Lt wrist plain film, posteroanterior projection. 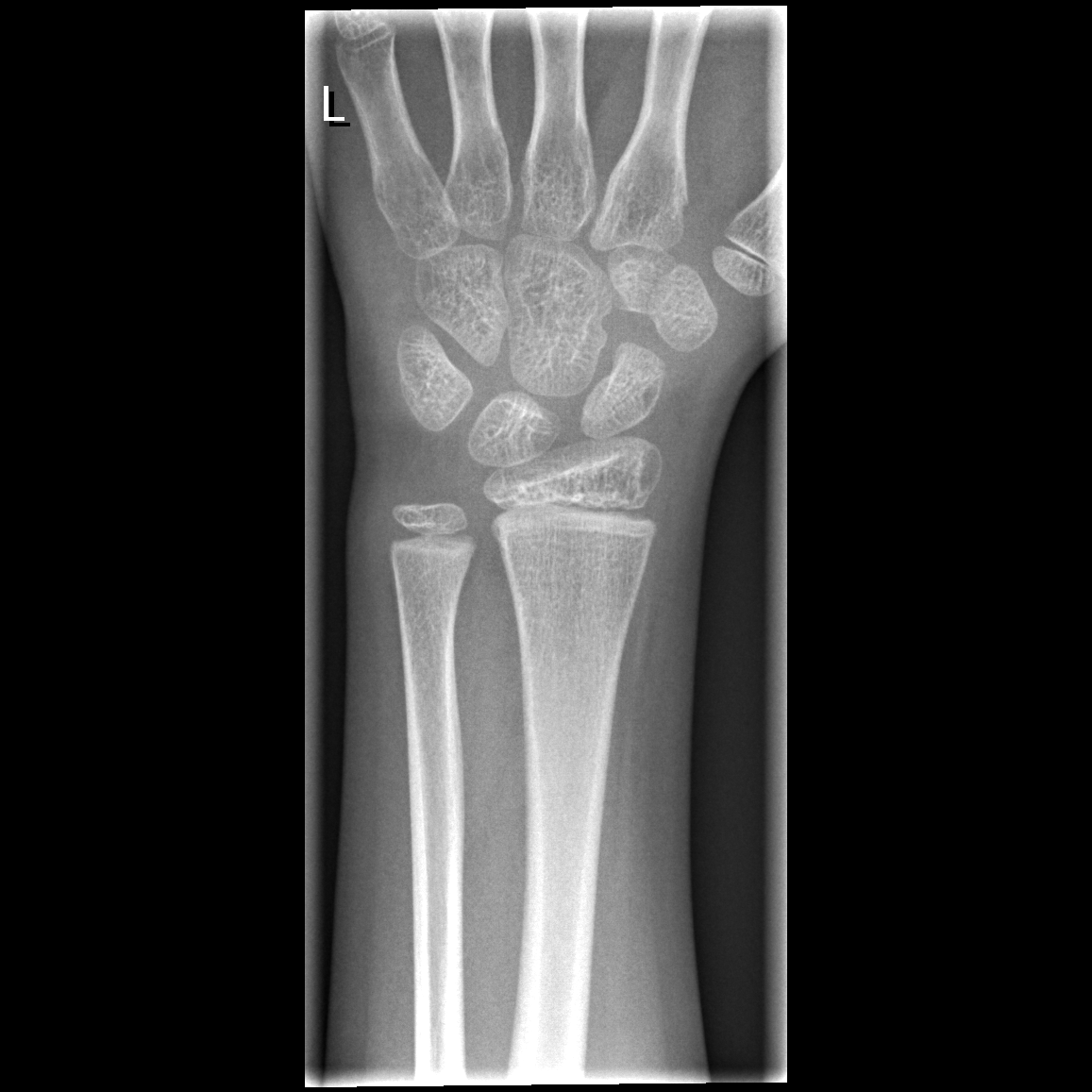 No fracture annotation.